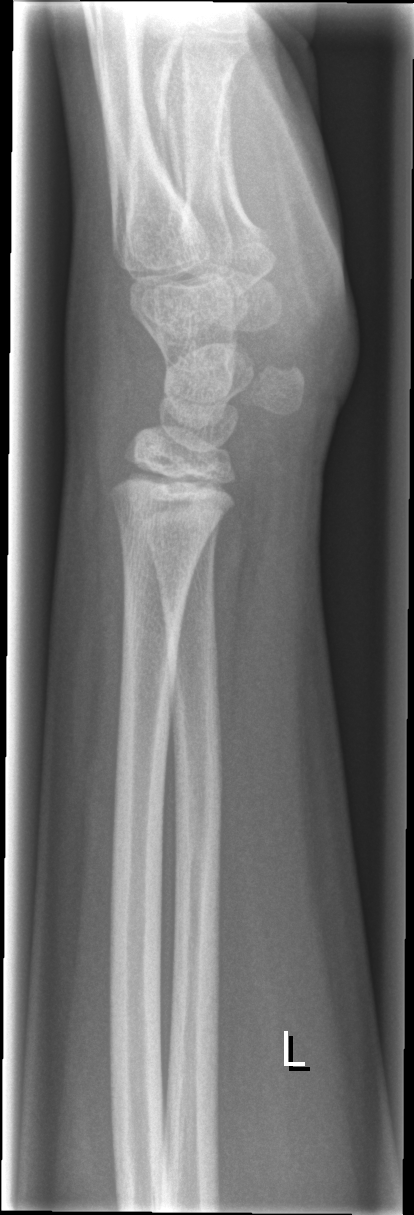
Lt wrist plain film; lat; initial study; Siemens.
- No fracture bounding box.